Lt plain radiograph of the wrist · lateral view · female, 10.2 yo —

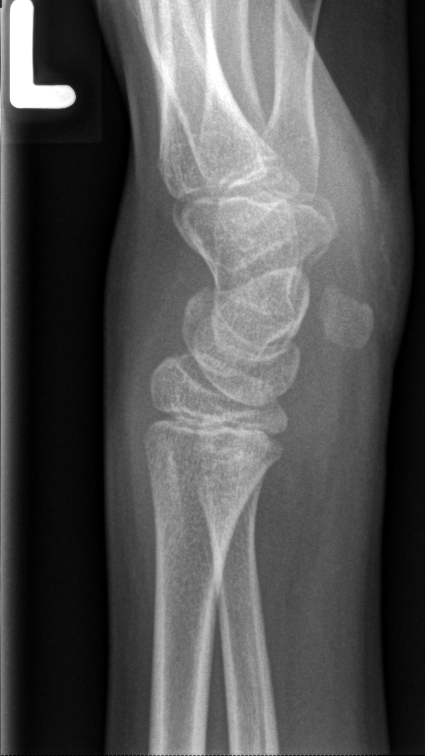

* Reduced bone mineral density.
* No Fx annotated.
* Soft tissue abnormality — (left=99, top=169, right=196, bottom=571).